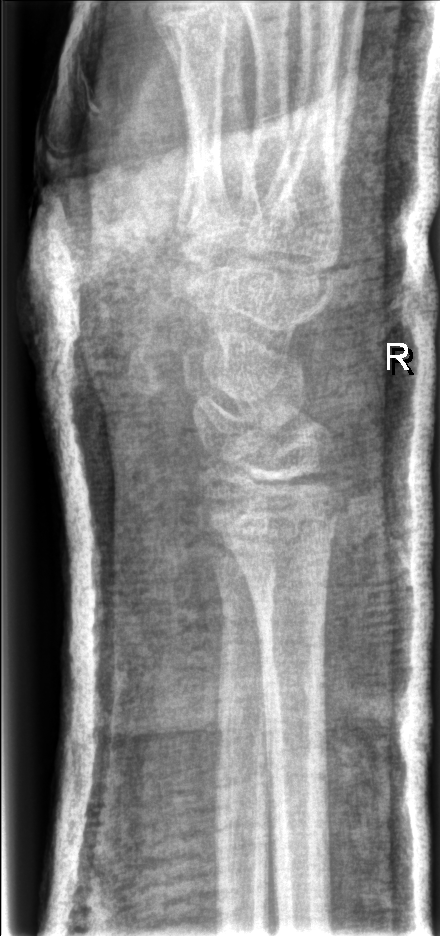

R wrist plain film · lat projection · pediatric patient (male, age 11.9) · image 63.4 mm wide —
- No fracture annotation.